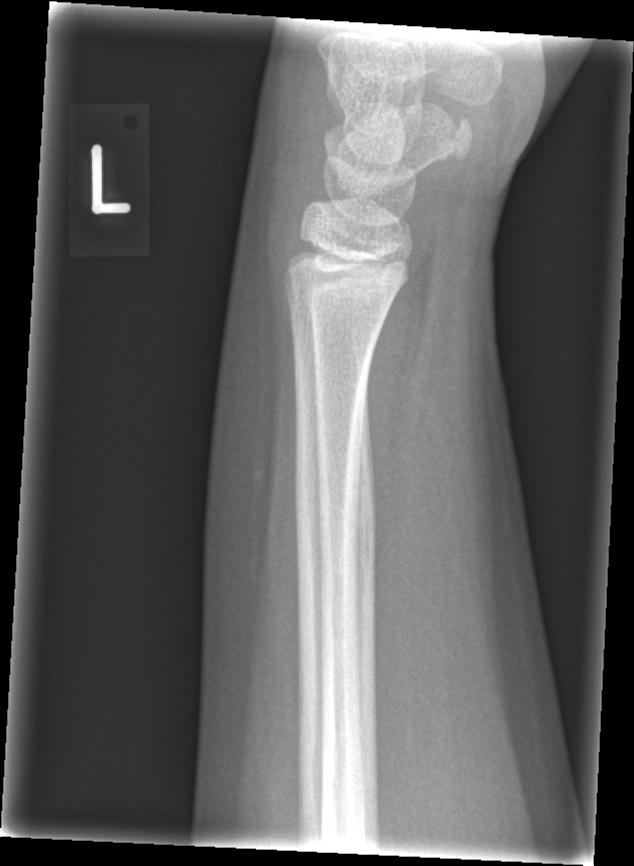
Lat projection; left wrist radiograph; initial study.
No fracture labeled.